AP, left wrist plain film, follow-up study, image 81.8 mm wide.

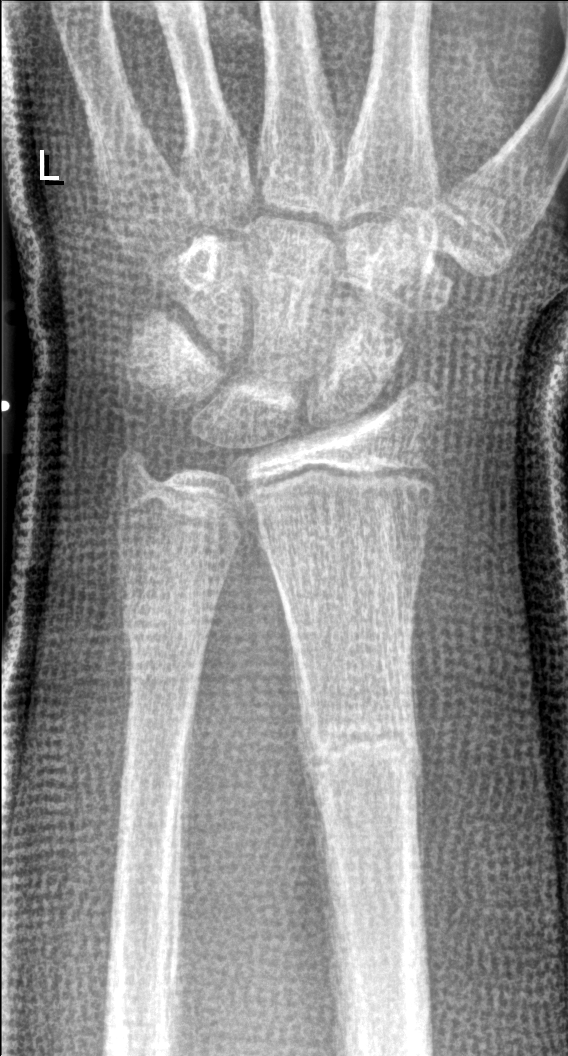
(bounding boxes in image-pixel xyxy)
Q: Locate any periosteal reaction.
A: Periosteal reaction identified at <290,632>-<332,956>, <408,629>-<428,903>
Q: Any fracture seen?
A: Two Fx at <295,703>-<426,807>, <116,593>-<218,660>